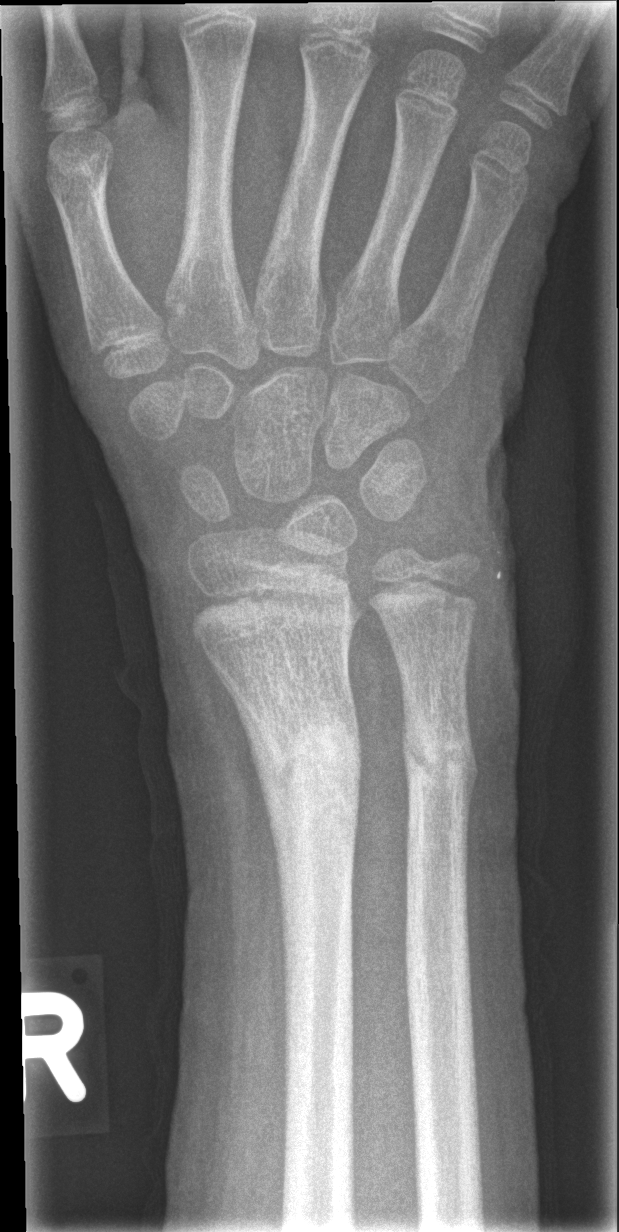

PA projection, right plain radiograph of the wrist, 12.7y M, image 89.1 mm wide:
Fx: 2 @ [248, 706, 363, 817]; [400, 714, 481, 795]
Osteopenia: present
Periosteal reaction: 2 @ [210, 660, 296, 1038]; [462, 720, 478, 864]